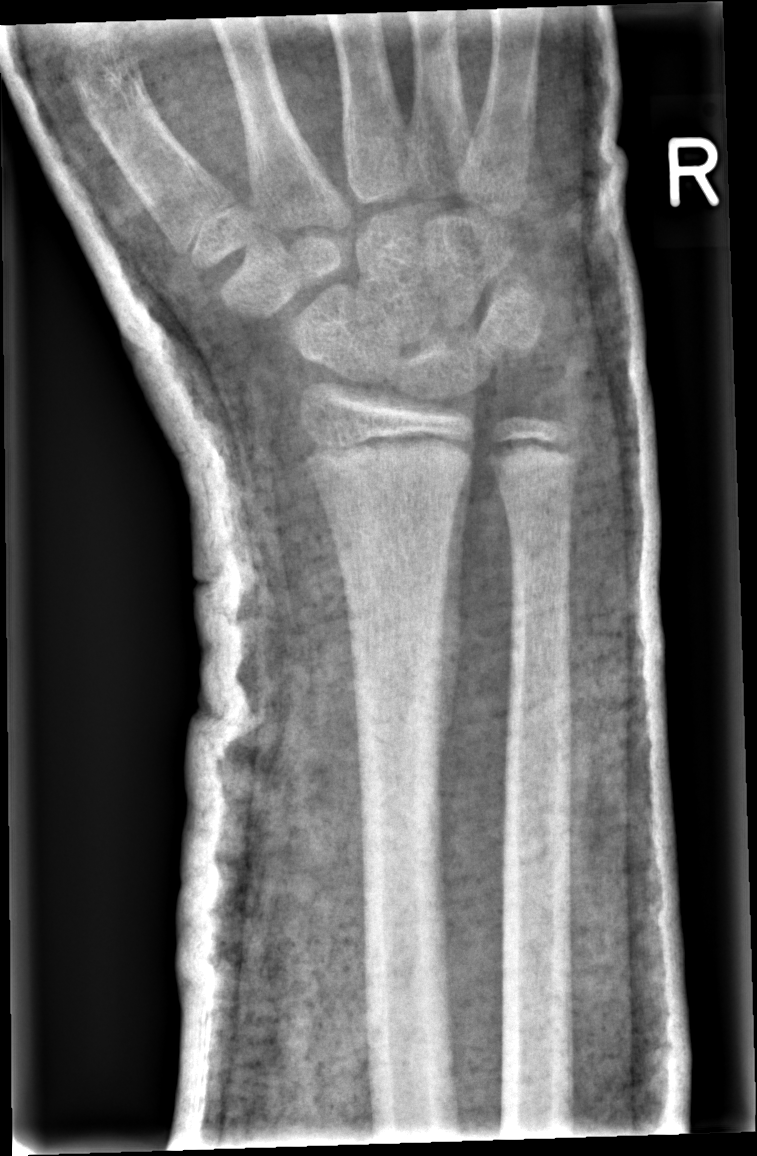 R wrist XR · AP projection · acquired on Siemens · image width 109.0 mm.
Findings: One Fx at [x1=293, y1=418, x2=474, y2=505]. AO code 23r-E/2.1; 23u-E/7.